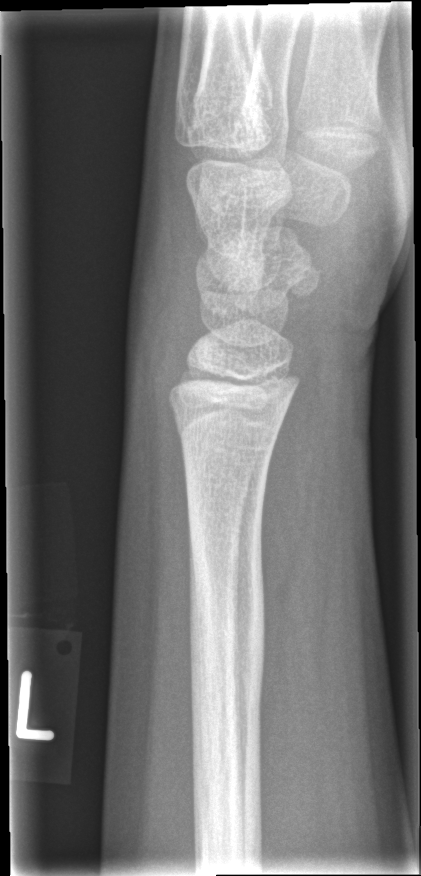

Left wrist plain radiograph of the wrist; lateral projection
fracture: none labeled